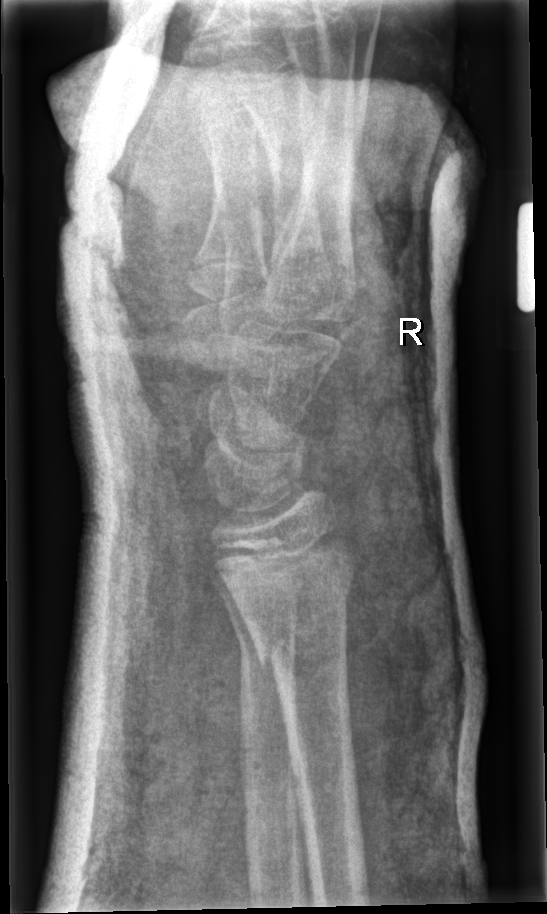 R pediatric wrist radiograph; girl, 9.2 yo; in cast; image size 547x914 —
{"fracture": "2 @ <250,616>-<349,679>; <232,615>-<300,673>"}